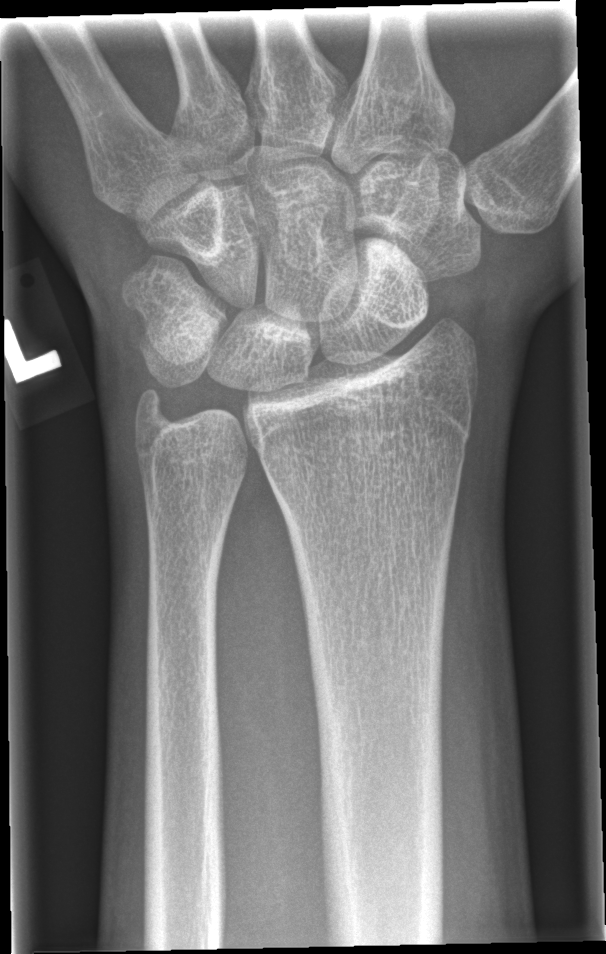 Frontal projection | left wrist plain radiograph of the wrist | 87.3 mm image width:
Fracture = none labeled